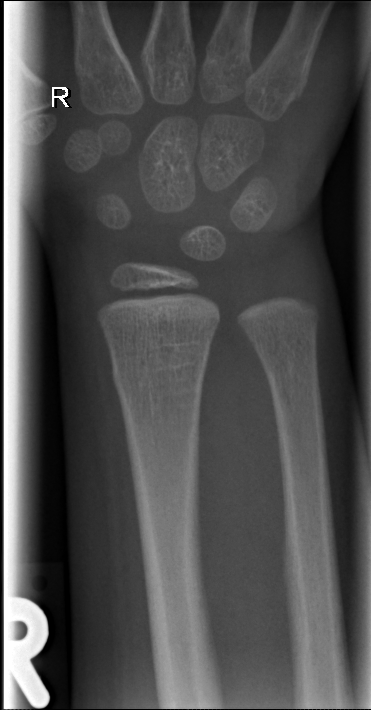

Right wrist plain film; PA view; pediatric patient (girl, age 4.8):
{
  "_coords": "coordinates are [x1, y1, x2, y2] in image pixels",
  "fracture": "1 @ <108,346>-<209,393>",
  "ao": "23r-M/2.1"
}